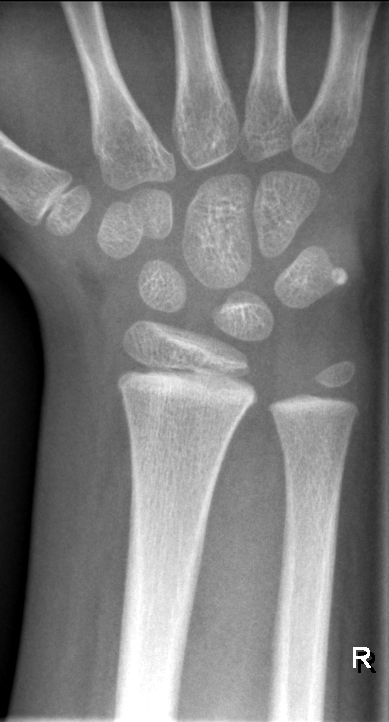
Right plain radiograph of the wrist | PA/AP projection | age 6.1 y, girl | detector: Siemens.
Fracture: none labeled